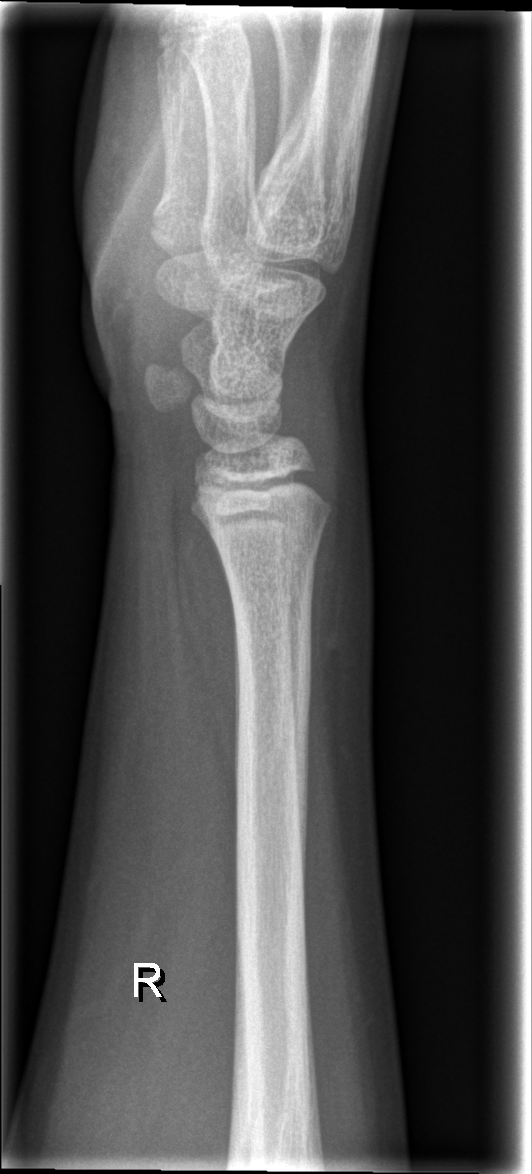 Right plain radiograph of the wrist, lateral, diagnosis uncertain, 532x1174:
Fx: none labeled